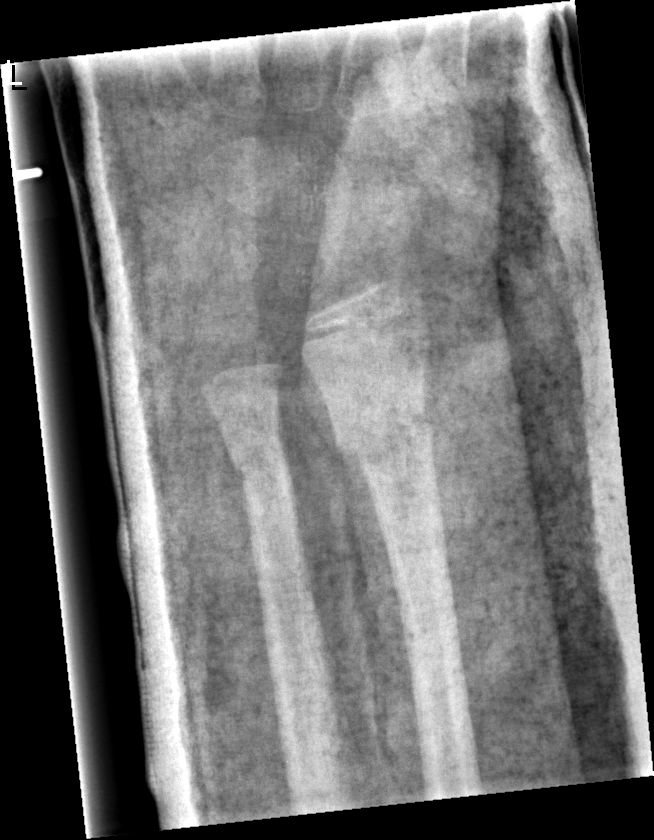

PA view · Lt wrist XR · follow-up study · imaged through cast —
(bounding boxes in image-pixel xyxy)
Q: Is there a fracture?
A: Fx: (331, 390, 438, 477), (223, 431, 292, 488)
Q: AO code?
A: AO/OTA classification: 23-M/3.1